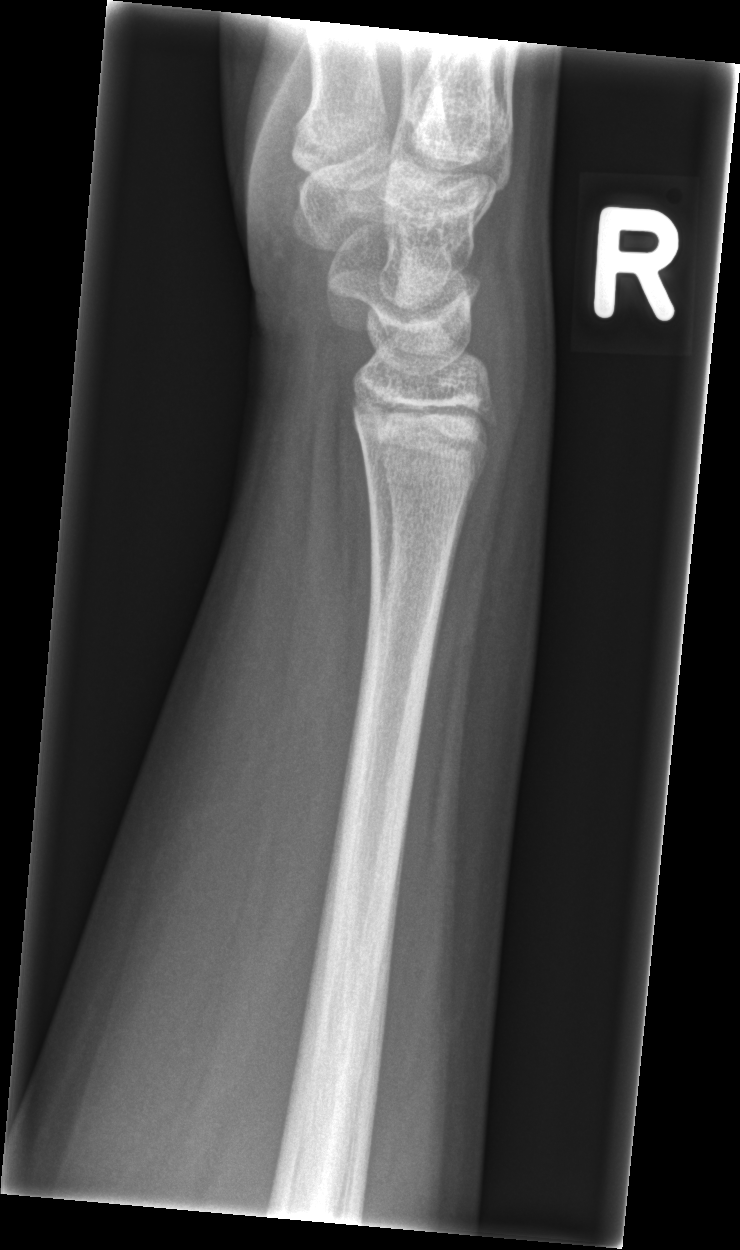 Rt wrist X-ray, lateral view, presentation radiograph:
fracture: none labeled